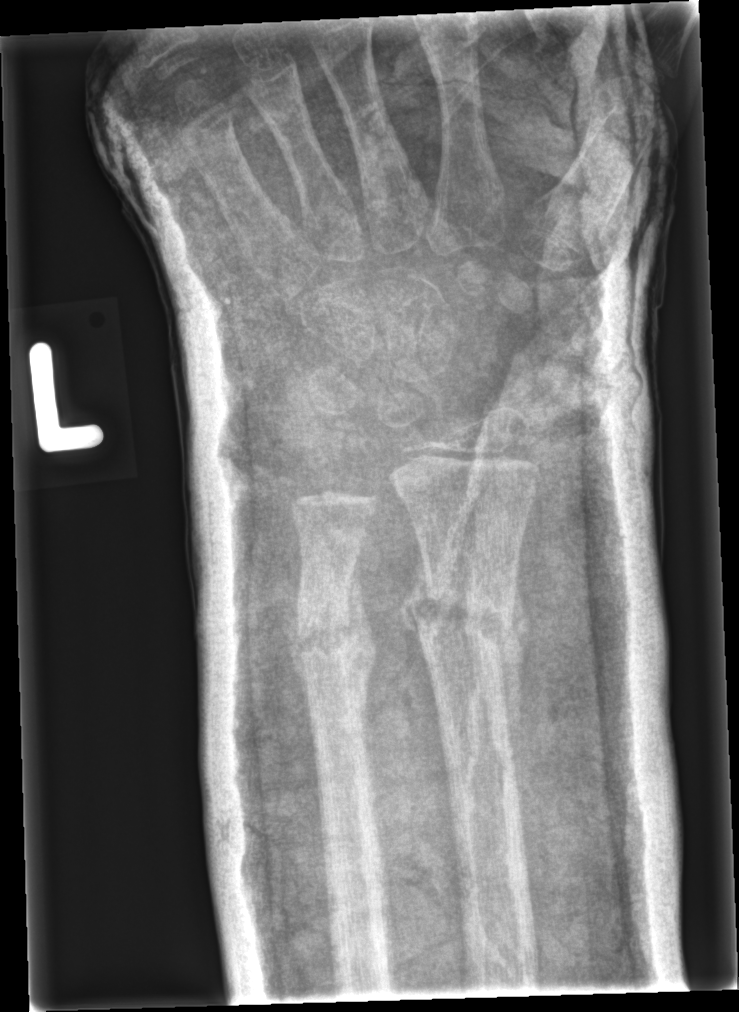 AP; L pediatric wrist radiograph; follow-up study; cast present; detector: Siemens
• Fracture classified AO/OTA 23-M/3.1.
• Four periosteal thickening at [500, 581, 525, 787] [349, 561, 376, 721] [287, 584, 308, 716] [401, 561, 426, 655].
• Fracture: [402, 561, 525, 706], [286, 584, 374, 693].